L wrist plain film | frontal view | index exam | Agfa

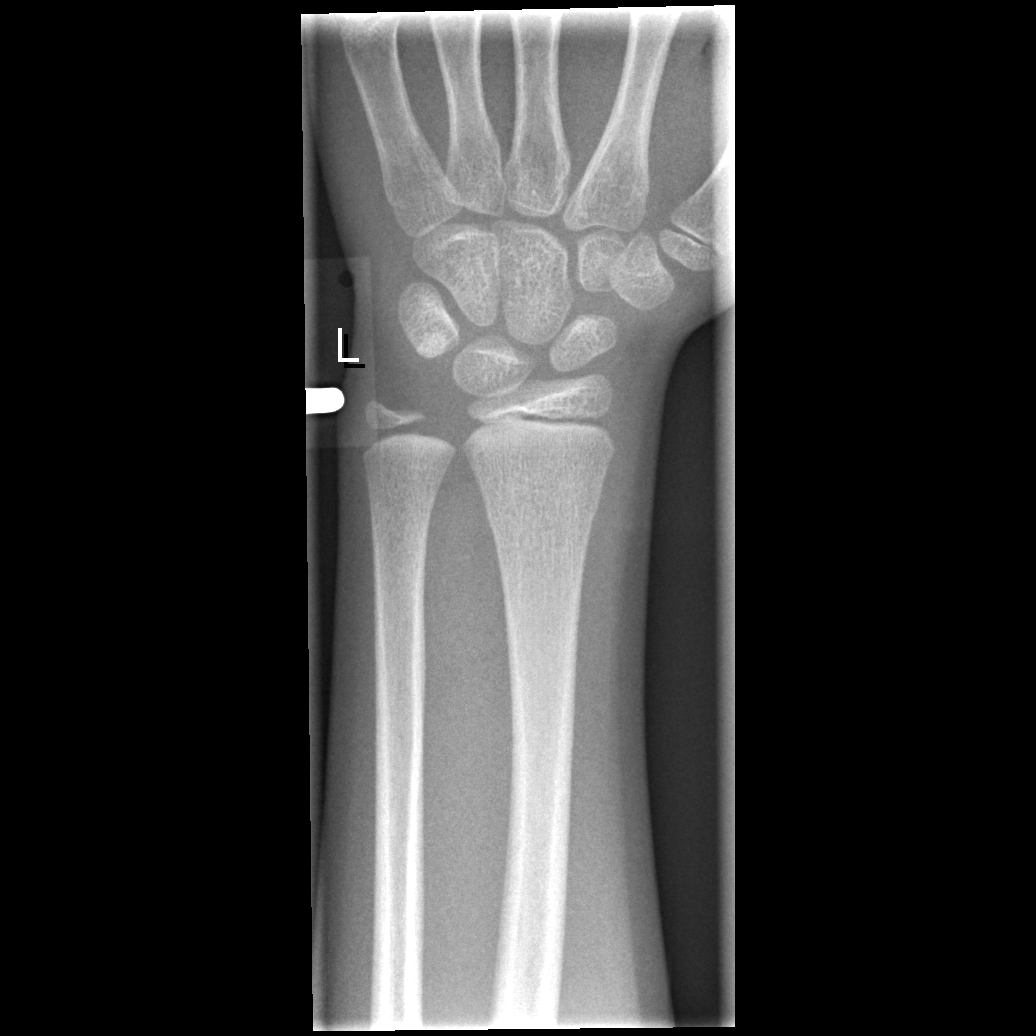
FINDINGS: One Fx at [483, 480, 605, 537]. AO/OTA classification: 23r-M/3.1.